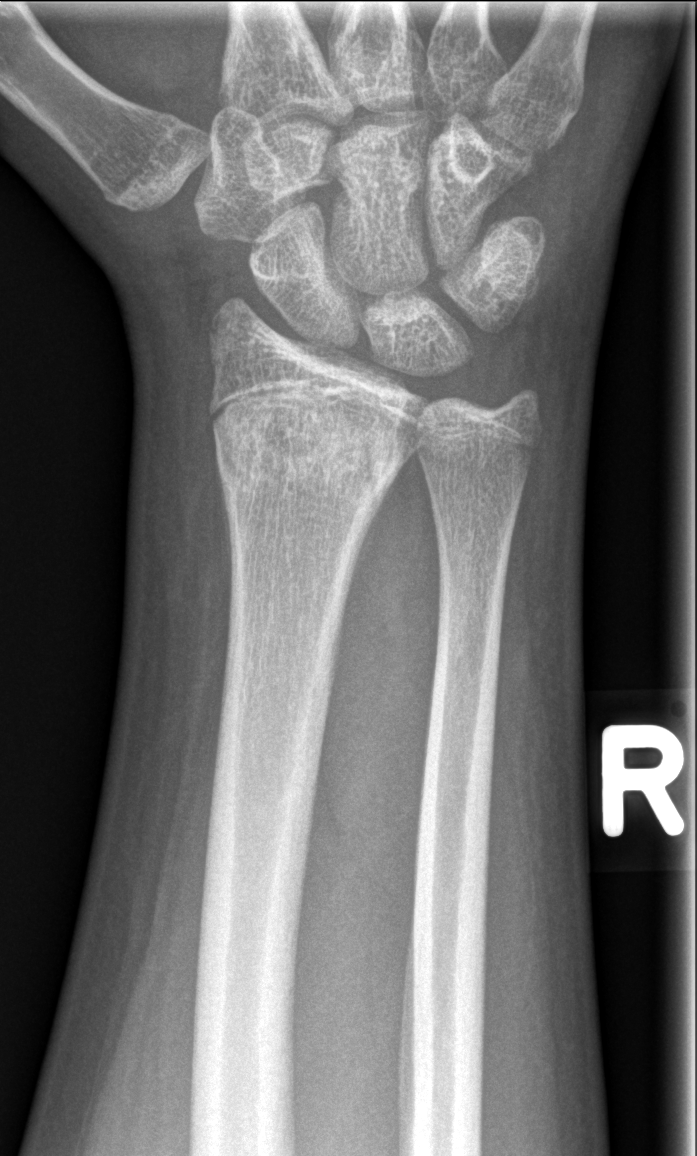

Frontal view; Rt wrist XR; 16.2-year-old boy; follow-up study; image 100.4 mm wide.
AO/OTA: 23r-M/2.1
Fracture: (left=203, top=417, right=395, bottom=517)